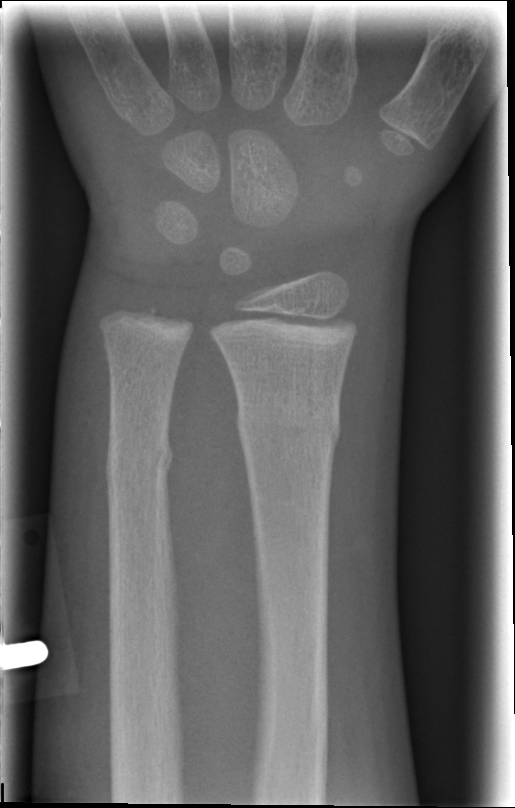

PA/AP view; left wrist radiograph; pediatric patient (male, age 5.5); detector: Siemens; image size 515x808 —
  fracture: 2 @ (left=233, top=393, right=343, bottom=457) (left=101, top=434, right=175, bottom=488)